Lt wrist XR; lateral; presentation radiograph —
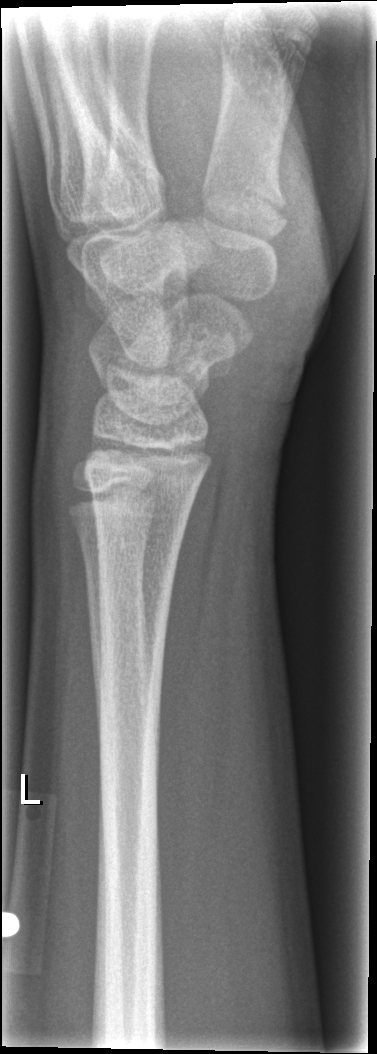

FINDINGS — Fracture: none labeled.